L wrist radiograph · posteroanterior · detector: Siemens. 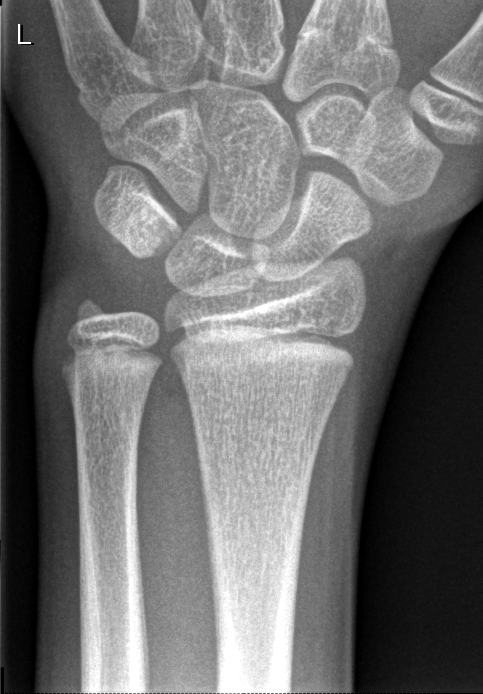
fracture: none labeled